Lat view, left wrist X-ray, detector: Siemens.

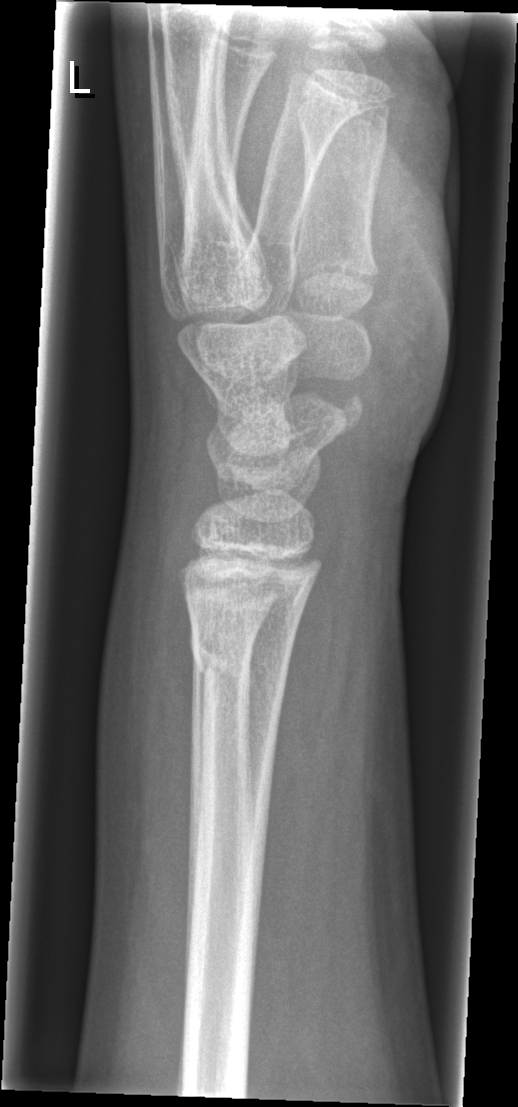
Fracture identified at (left=191, top=637, right=291, bottom=689). AO code 23r-M/2.1.